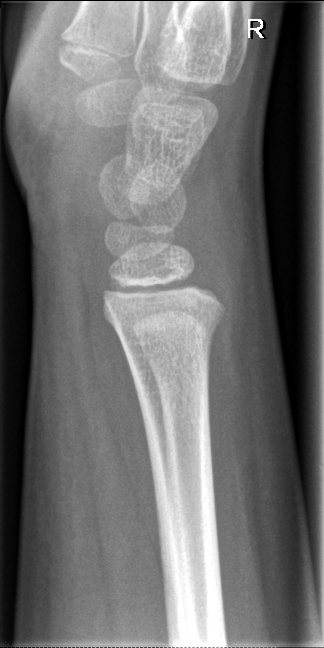 Lat projection | Rt wrist radiograph
Fracture classified AO/OTA 23r-M/2.1.
Fx: bbox(108, 303, 228, 364).